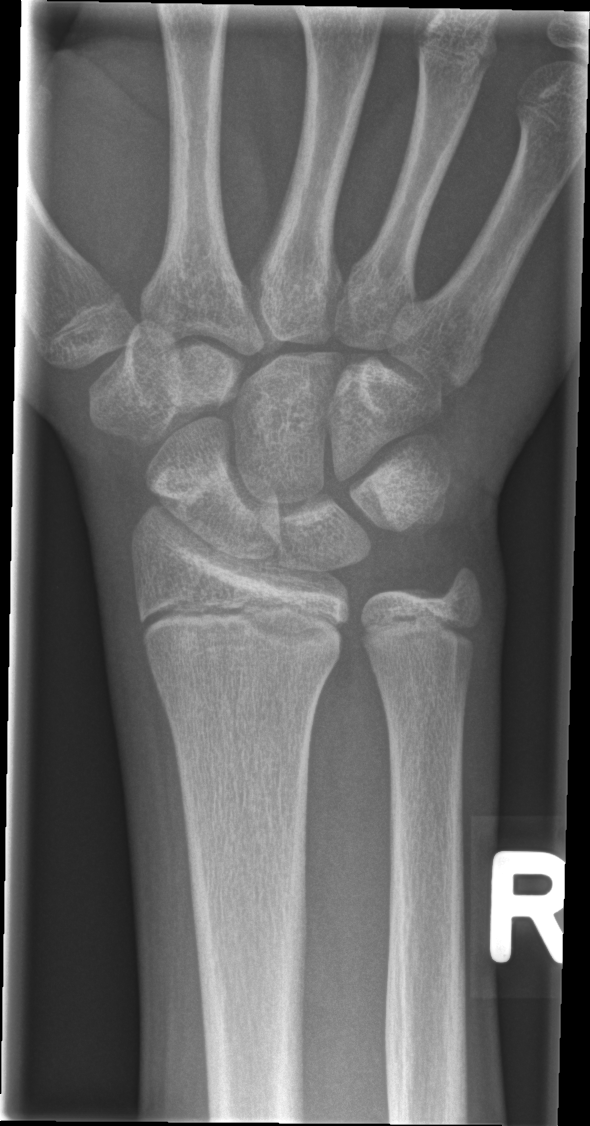

Right wrist plain radiograph of the wrist | frontal view:
Bone fracture: none labeled